Right plain radiograph of the wrist, frontal projection, 14.6y M, subsequent exam. 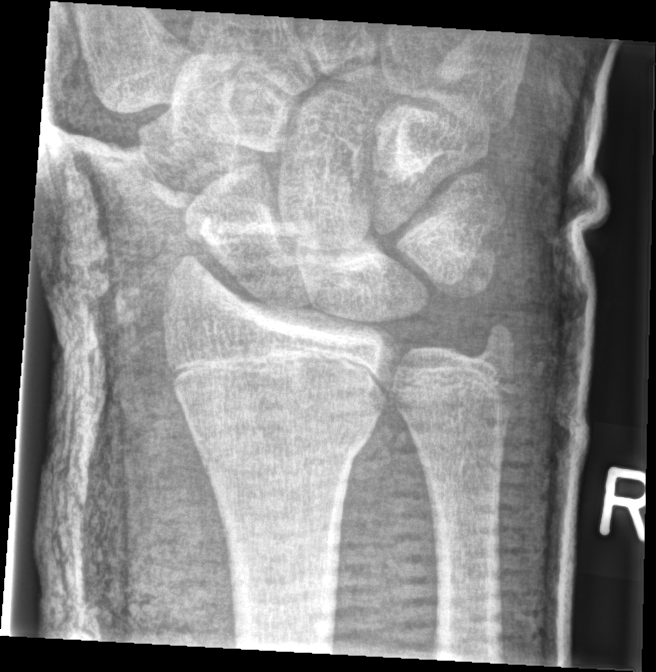

Findings: Fracture classified AO/OTA 23r-M/3.1. Bone fracture identified at 182 407 383 470.